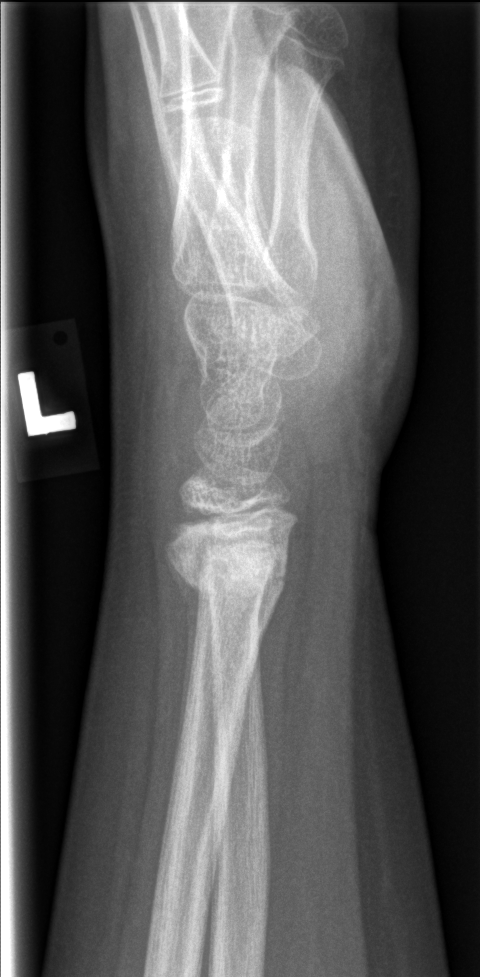

Lt wrist plain film · lateral · 8.9y M —
FINDINGS: AO/OTA classification: 23r-M/3.1; 23u-M/2.1. Bone fracture — (left=169, top=523, right=294, bottom=620). Decreased bone density (osteopenia). One periosteal reaction at (left=166, top=549, right=201, bottom=777).